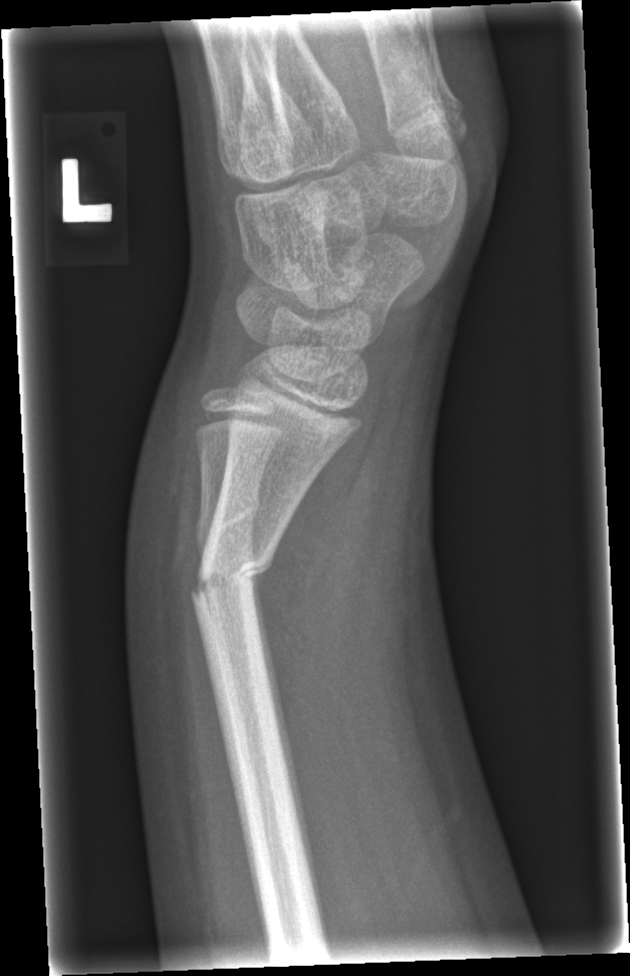

Lt wrist XR; lateral; age 9.6 y, girl:
(pixel coordinates, top-left origin, xyxy)
Q: Any fracture seen?
A: Bone fracture: 191,487,261,565 | 188,545,274,603